Posteroanterior projection; right plain radiograph of the wrist 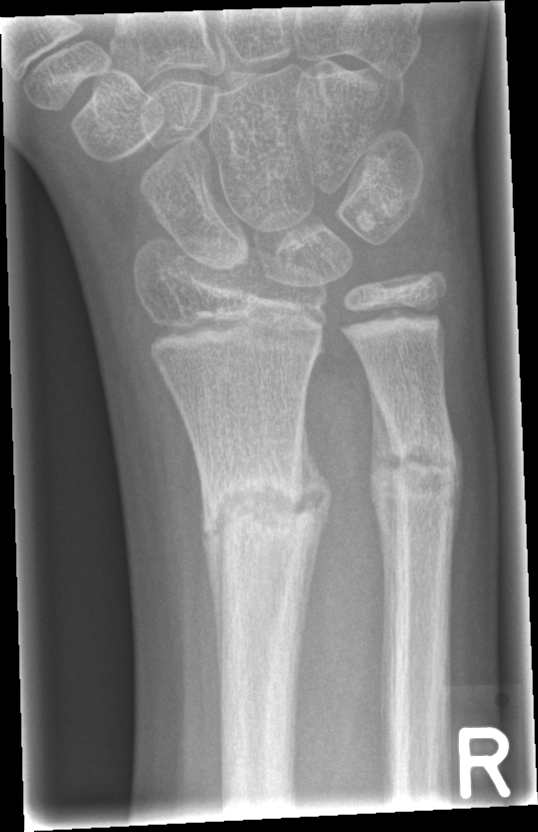 {"fracture": "2 @ bbox(198, 465, 317, 556); bbox(385, 434, 461, 520)", "periostealreaction": "bbox(370, 392, 396, 737) bbox(295, 432, 329, 667) bbox(201, 491, 222, 660) bbox(451, 438, 464, 544)", "ao": "23-M/3.1"}